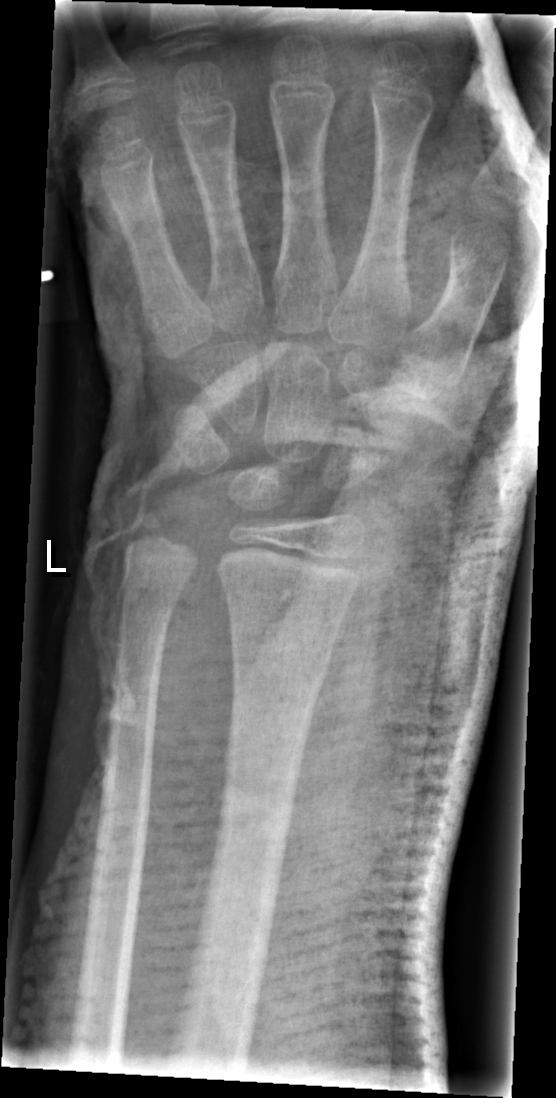 Posteroanterior view, left plain radiograph of the wrist, 7.1y F, imaged through cast
Boxes as x1,y1,x2,y2 (top-left / bottom-right, pixel units). Bone fracture — bbox(224, 617, 335, 692).